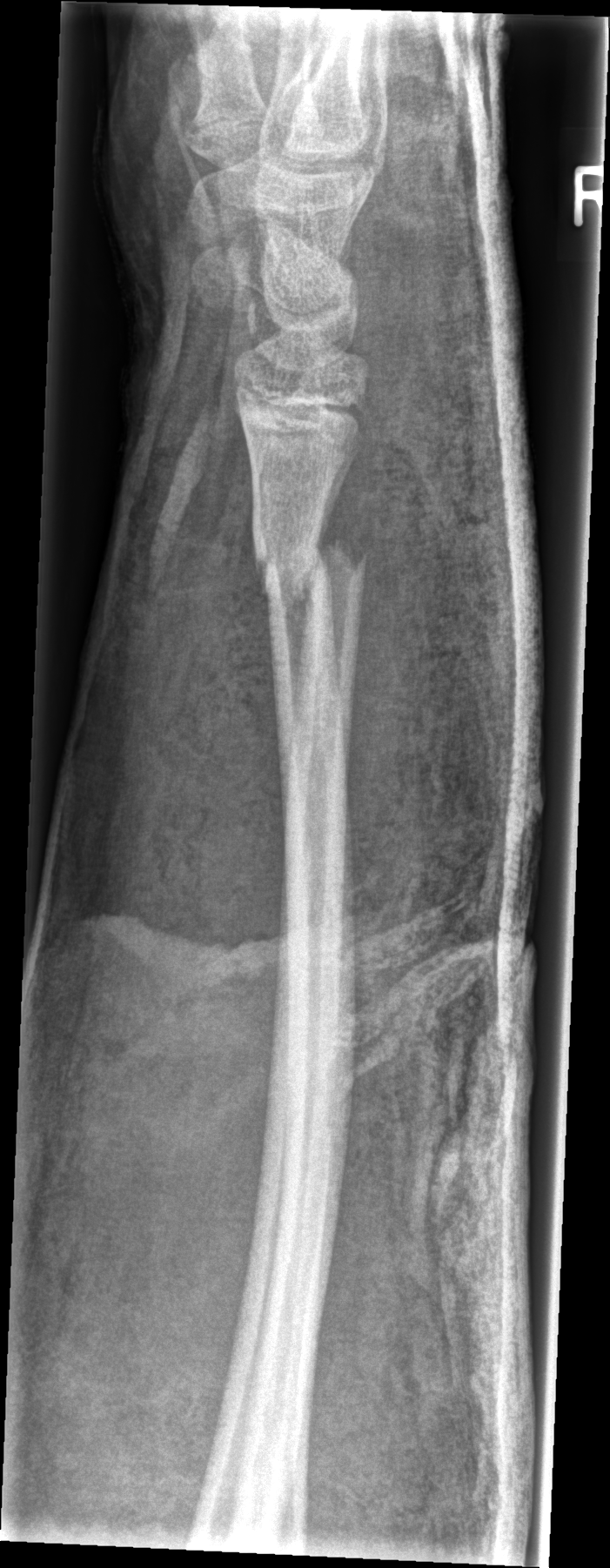 Lateral · R wrist X-ray · subsequent exam · image 100.9 mm wide:
(coordinates are [x1, y1, x2, y2] in image pixels)
Q: Is there a fracture?
A: Bone fracture: (250, 522, 373, 612)